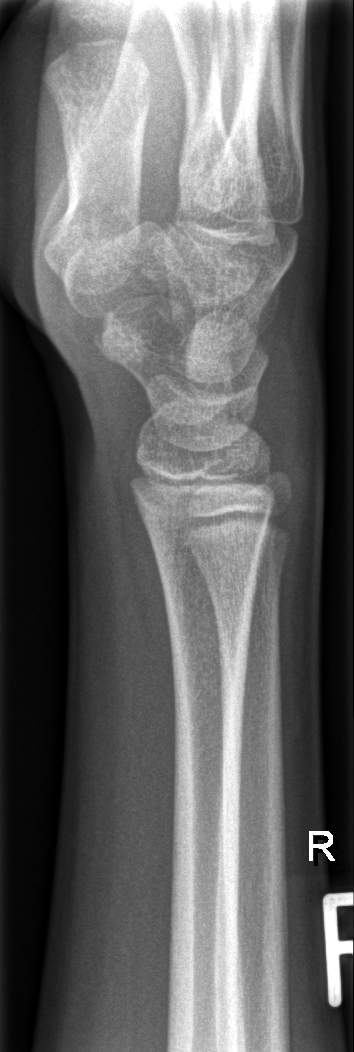
Lateral view; R wrist radiograph:
Findings: No fracture bounding box.